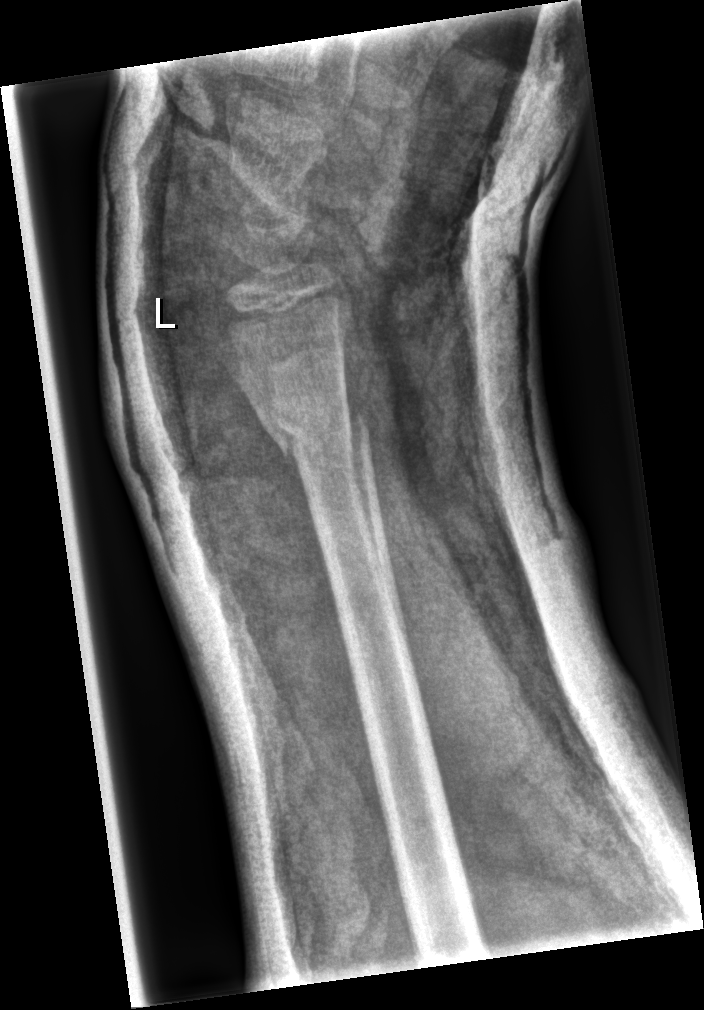
Lt wrist radiograph | lateral | 10.3-year-old boy:
One fracture at <261,402>-<376,466>.